Left wrist plain film; lateral view; cast present; 82.4 mm image width; 572x1244:
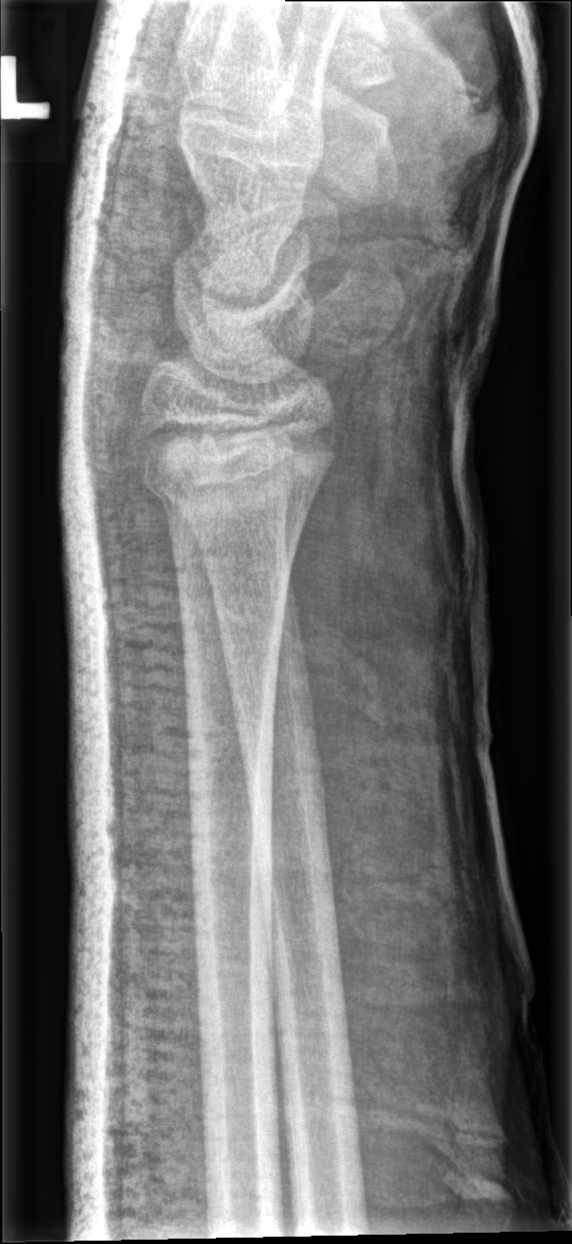 Findings: One fracture at <126,406>-<331,520>.